L wrist X-ray; AP projection —
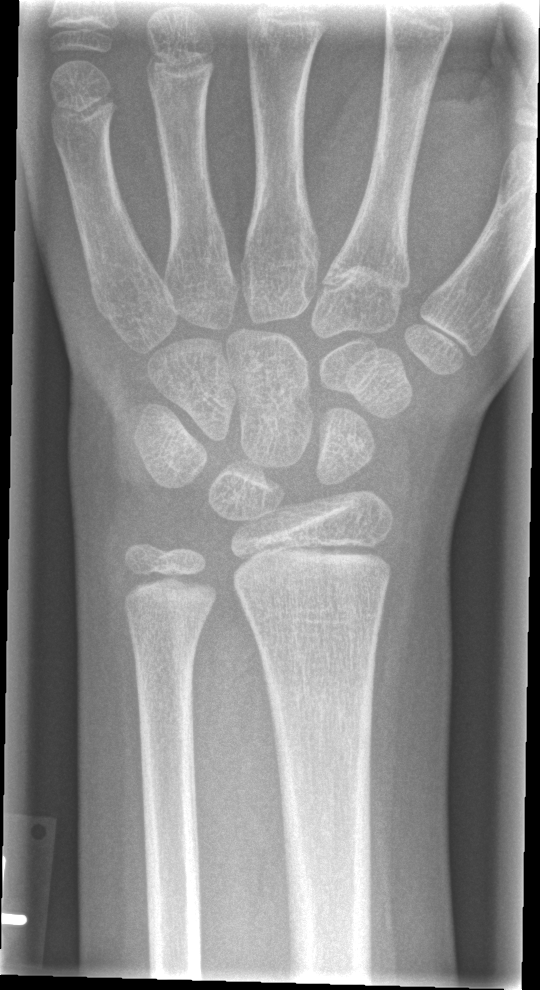

Bone fracture = (262, 664, 378, 761)